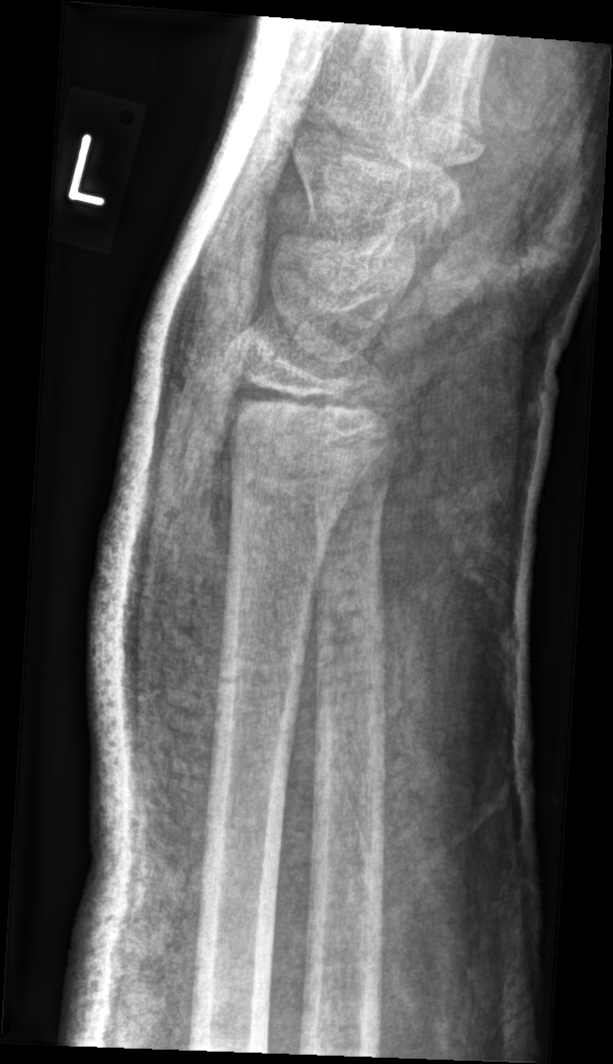 Lateral · left pediatric wrist radiograph · age 11.2 y, boy.
Fracture — (206, 360, 405, 463).
AO/OTA classification: 23r-E/2.1; 23u-E/7.